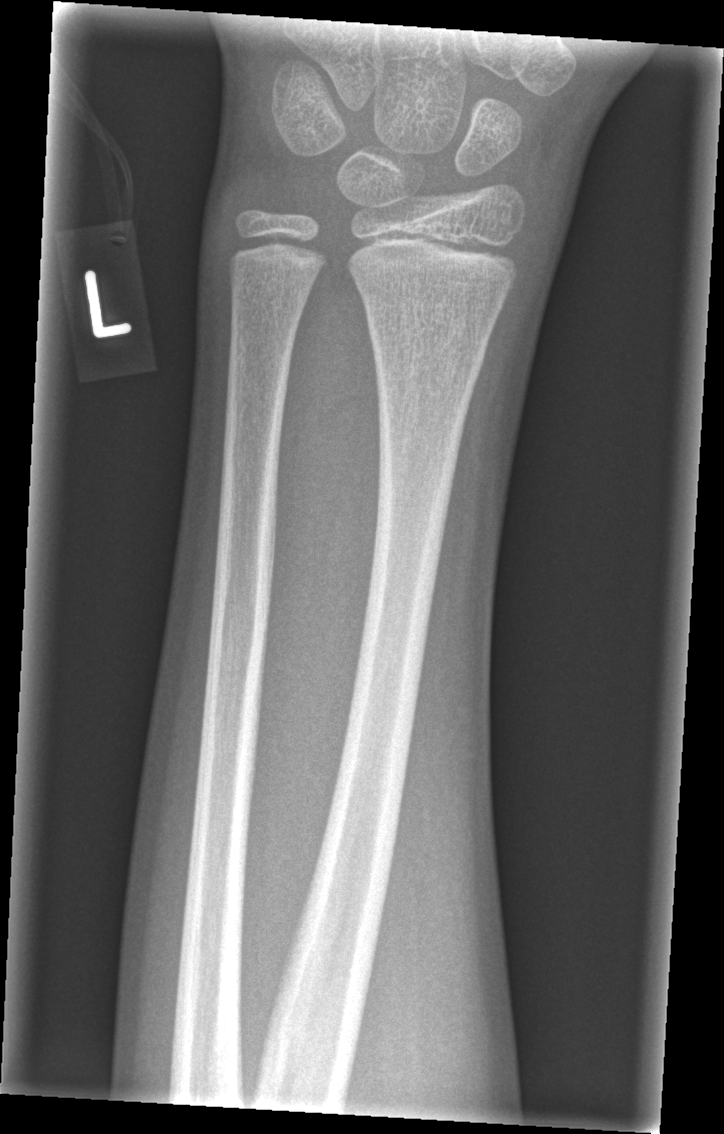 Left wrist plain film | AP | boy, 10.6 yo | 104.3 mm image width.
Fracture classified AO/OTA 23r-M/2.1. Bone fracture identified at (363, 296, 489, 383).